AP view · left plain radiograph of the wrist · 14y M —

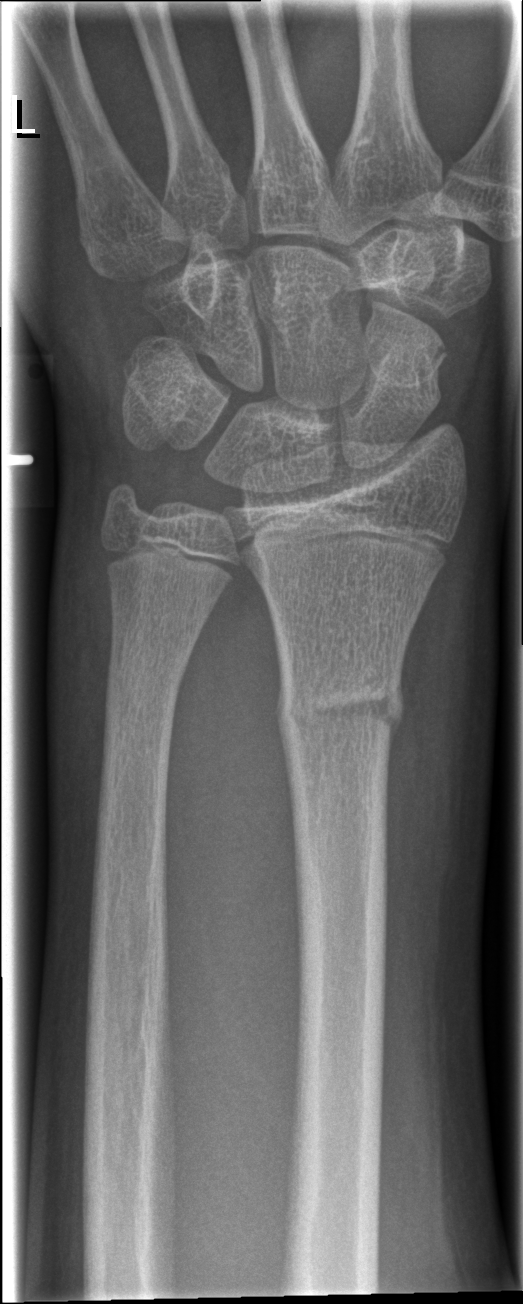
FINDINGS — Soft-tissue swelling identified at [x1=373, y1=555, x2=511, y2=944]; [x1=42, y1=500, x2=122, y2=799]. Two bone fractures at [x1=274, y1=667, x2=408, y2=754] [x1=97, y1=650, x2=190, y2=714].